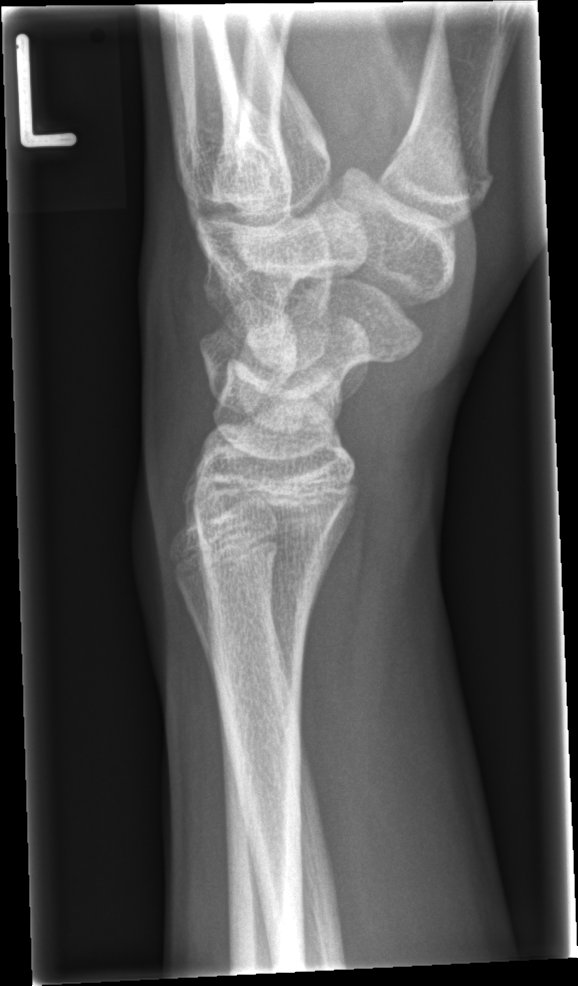
Lateral projection; left wrist XR; 83.2 mm image width:
* Fx present but not clearly seen in this view.
* AO code 72B(c).